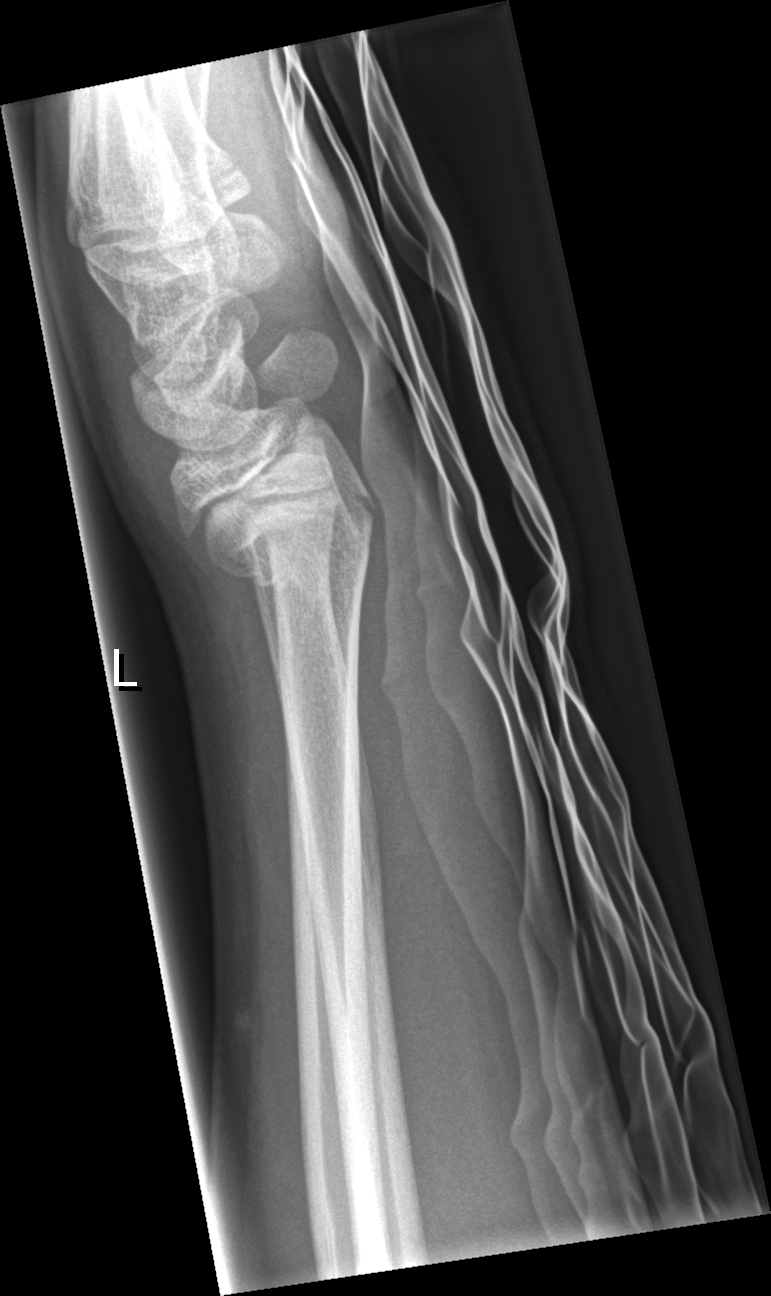
Left wrist XR; lat view; 10.9y F; acquired on Siemens; image width 111.0 mm —
(bounding boxes in image-pixel xyxy)
Q: AO code?
A: AO/OTA classification: 23r-M/3.1; 23u-E/7
Q: Any fracture seen?
A: Fracture — [198, 458, 382, 600]